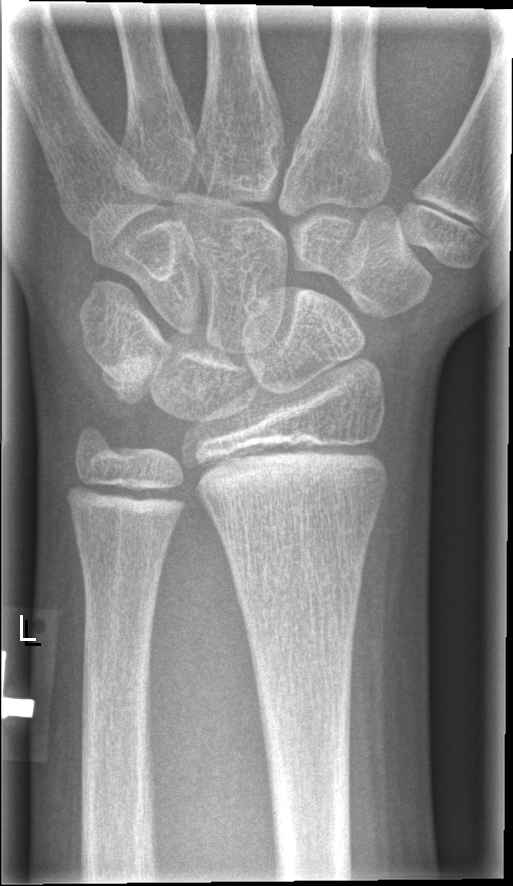 Lt wrist radiograph | frontal view.
Fx: bbox(227, 548, 370, 608). AO/OTA classification: 23r-M/2.1.